Frontal projection · R wrist XR · presentation radiograph · Siemens. 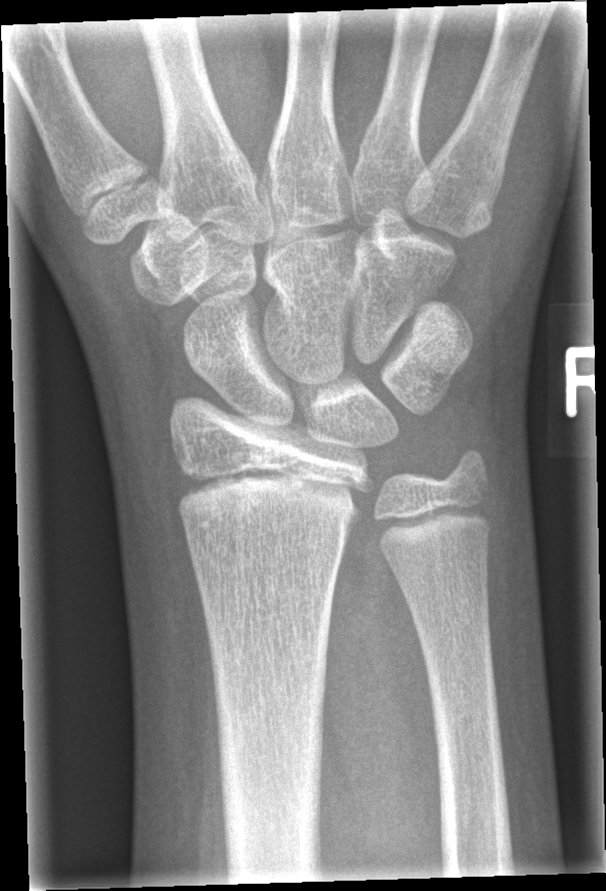

  fracture: present but not clearly seen in this view
  ao: 23r-E/1